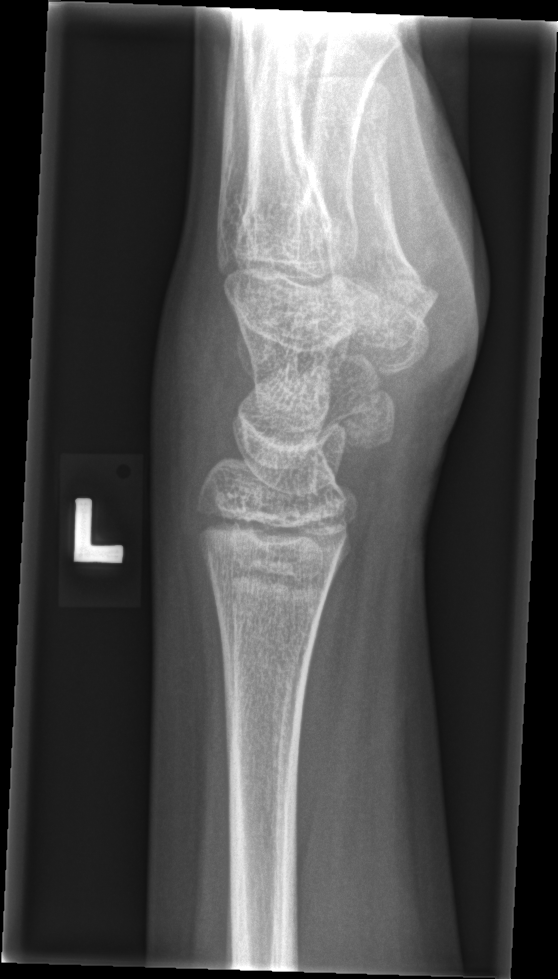 Lateral view; left plain radiograph of the wrist; boy, 12.7 yo; 80.4 mm image width.
Findings: One soft-tissue finding at 149,261,246,492. Fx: none.